Left wrist radiograph, lateral, male, 6.5 yo

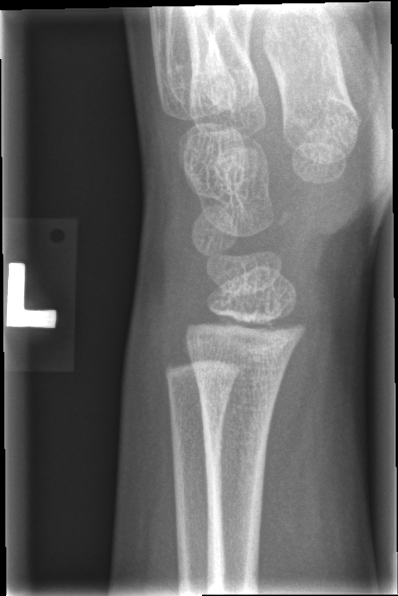
Findings: No fracture labeled.